Rt plain radiograph of the wrist | posteroanterior | follow-up | image 103.2 mm wide:
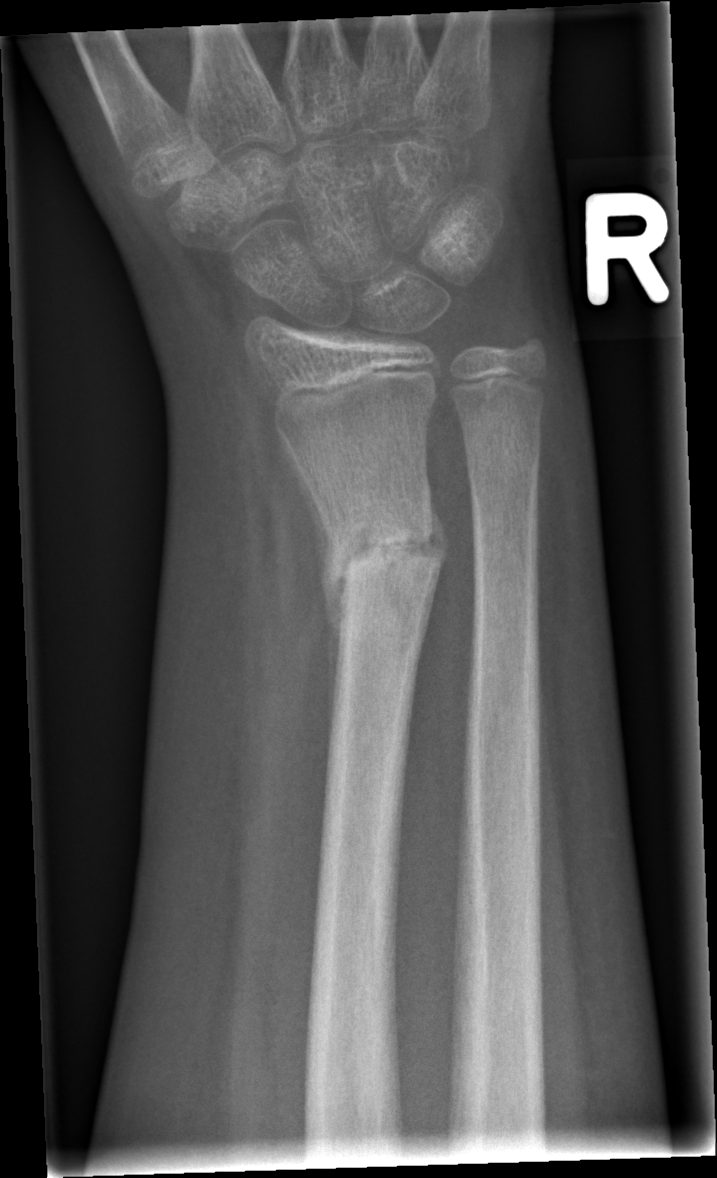

Periosteal reaction: 2 @ (284, 436, 342, 768) (417, 488, 447, 650)
AO code: 23r-M/3.1; 23u-M/2.1; 23u-E/7
Osteopenia: present
Bone fracture: (316, 499, 446, 627) (459, 413, 546, 489) (498, 317, 552, 370)